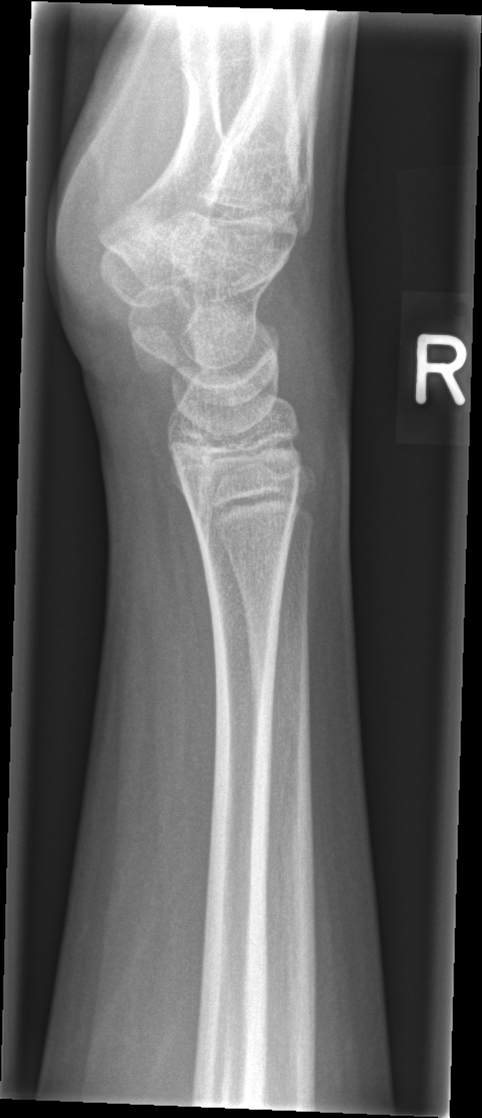

R pediatric wrist radiograph · lat projection · 10.1-year-old female.
No Fx annotated.